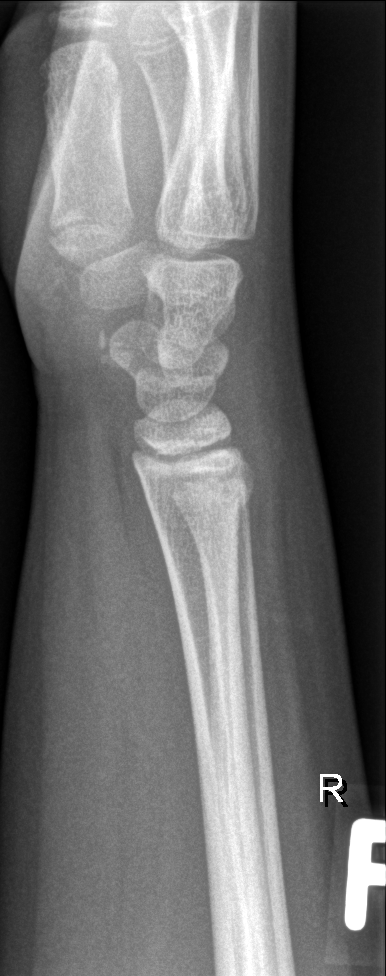 Lat; R plain radiograph of the wrist; age 9.3 y, female —
AO code = 23r-M/2.1
bone fracture = 1 @ (left=139, top=477, right=256, bottom=534)